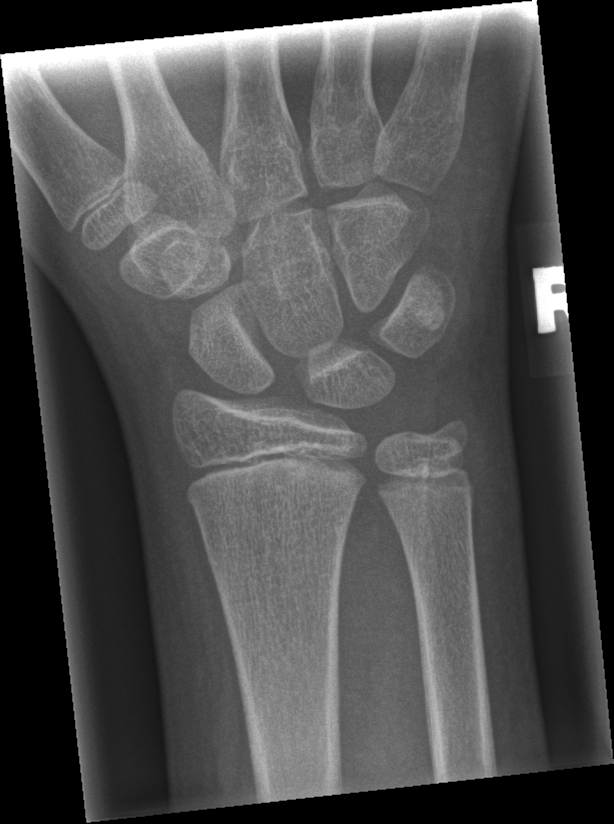
AP projection, R pediatric wrist radiograph, initial study —
Fx = none labeled